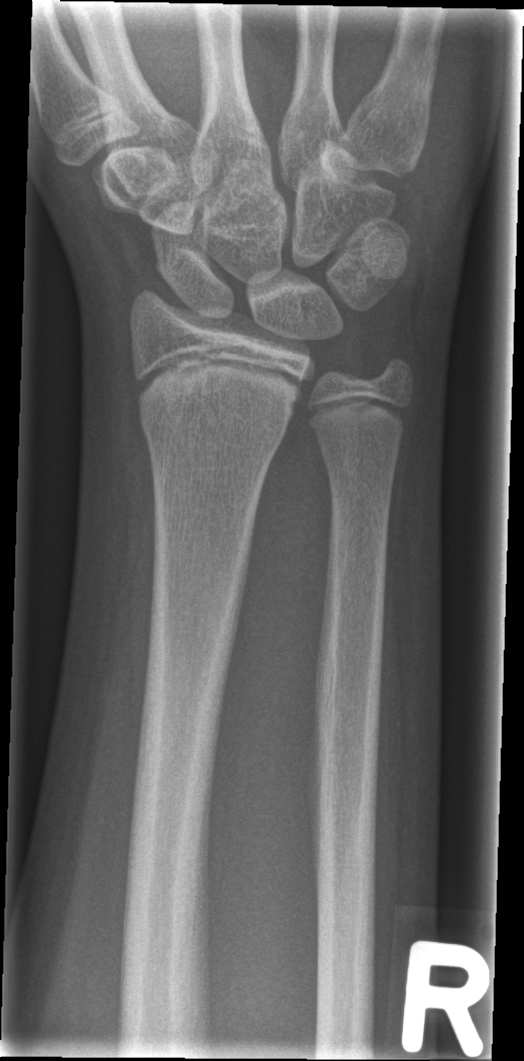
R wrist radiograph, AP projection, age 11.4 y, female, presentation radiograph
FINDINGS — AO code 23r-M/2.1. Fx present but not clearly seen in this view.